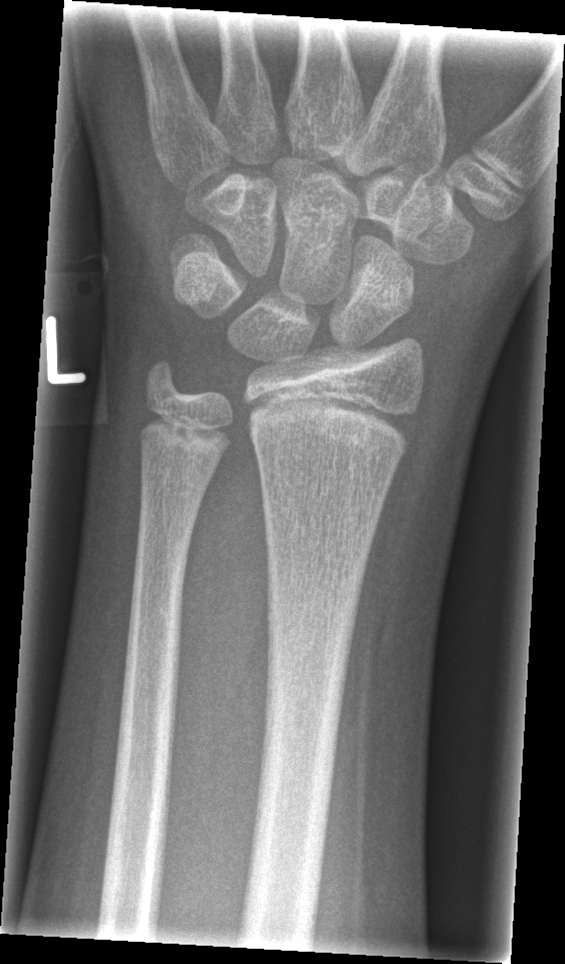

Lt pediatric wrist radiograph, AP, 565 by 964 pixels
fracture: none labeled